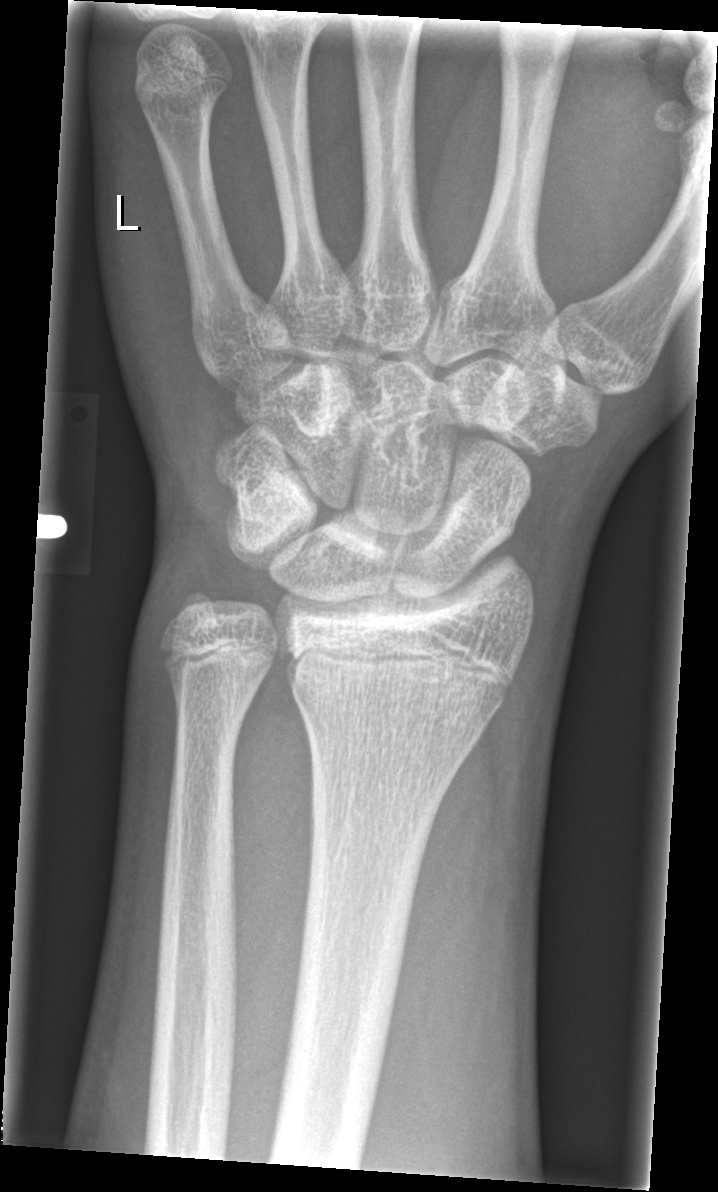 PA view · left wrist pediatric wrist radiograph —
Findings: No fracture bounding box.